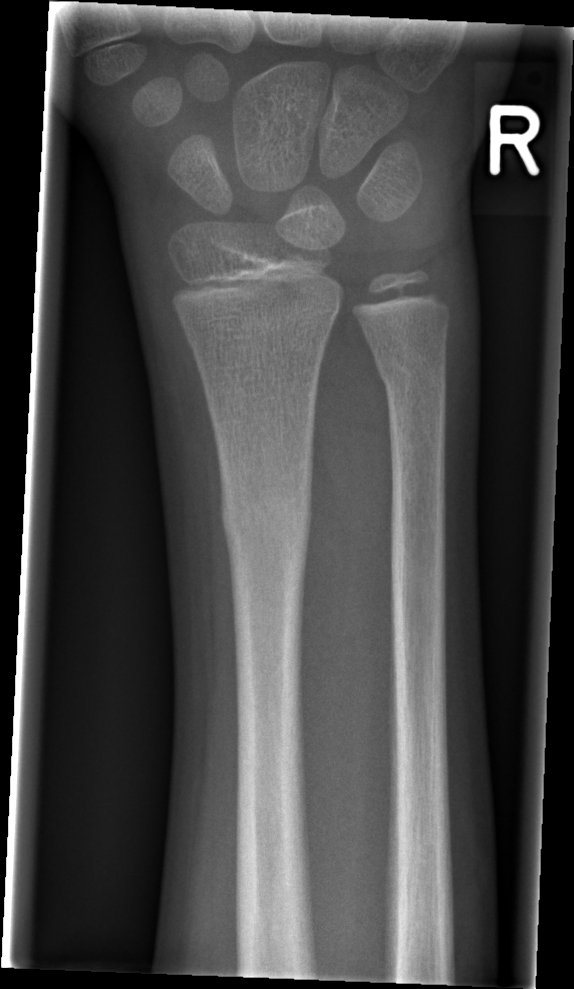

AP; Rt wrist XR; image size 574x989 —
Two fractures at (left=215, top=476, right=317, bottom=564) (left=373, top=349, right=450, bottom=397). AO code 22r-D/2.1; 23u-M/2.1.